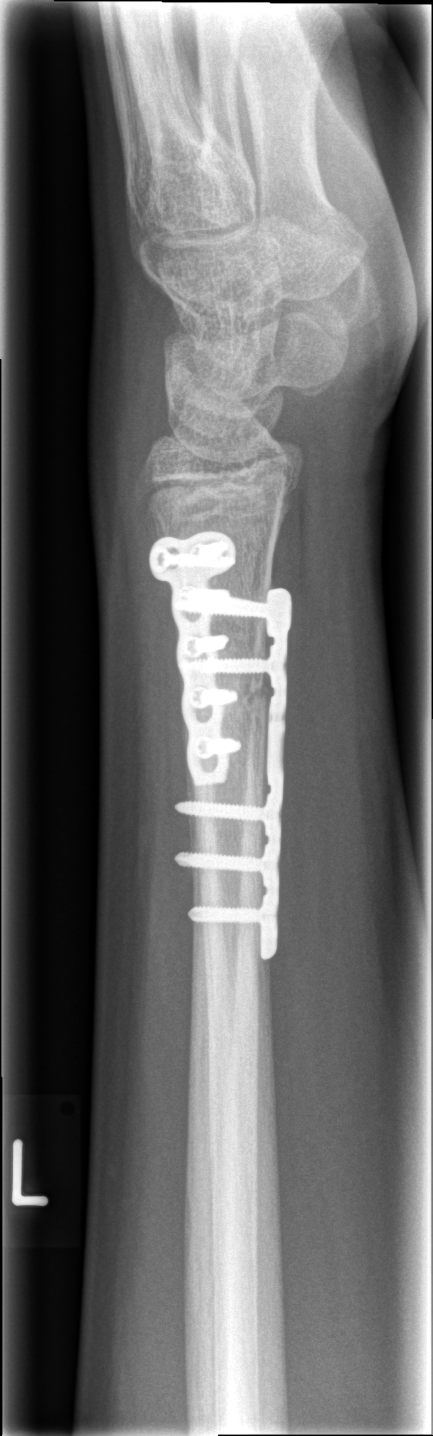 Lat view; left wrist plain film; subsequent exam; detector: Siemens
FINDINGS: (bounding boxes in image-pixel xyxy) Bone fracture: [x1=201, y1=668, x2=274, y2=714]. AO code 23-M/3.1; 23u-E/7. Decreased bone density (osteopenia). Metallic implant — [x1=154, y1=532, x2=292, y2=964].